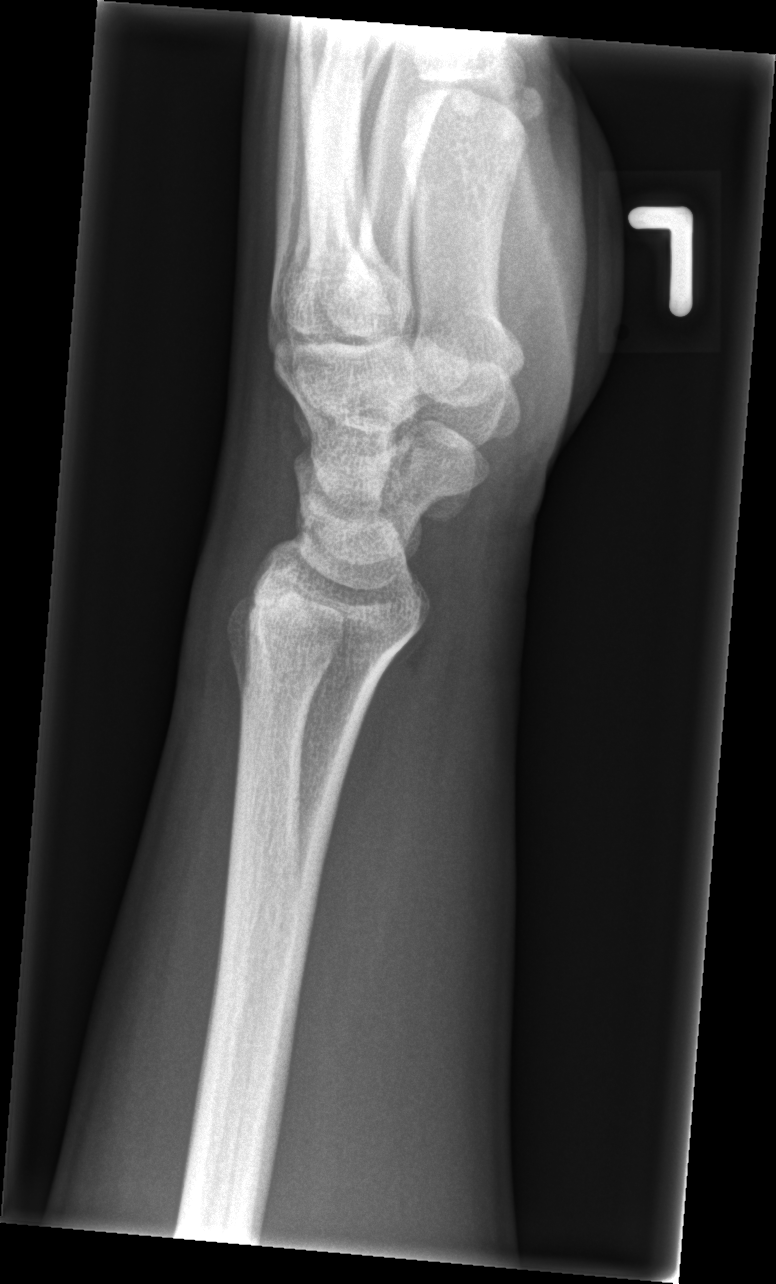 Lateral | L pediatric wrist radiograph | age 15.7 y, male | acquired on Siemens | 776x1284:
• Bone variant — 228,552,307,616.
• No fracture bounding box.